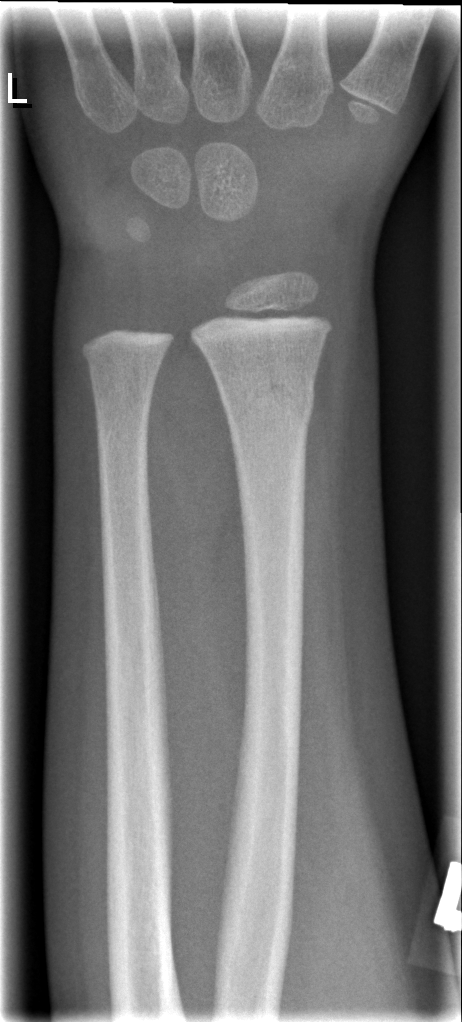

Posteroanterior view, L pediatric wrist radiograph, 4y M, initial study, image size 462x1022
Coordinates are [x1, y1, x2, y2] in image pixels. AO code 23r-M/2.1. Fracture: (left=215, top=370, right=318, bottom=433).